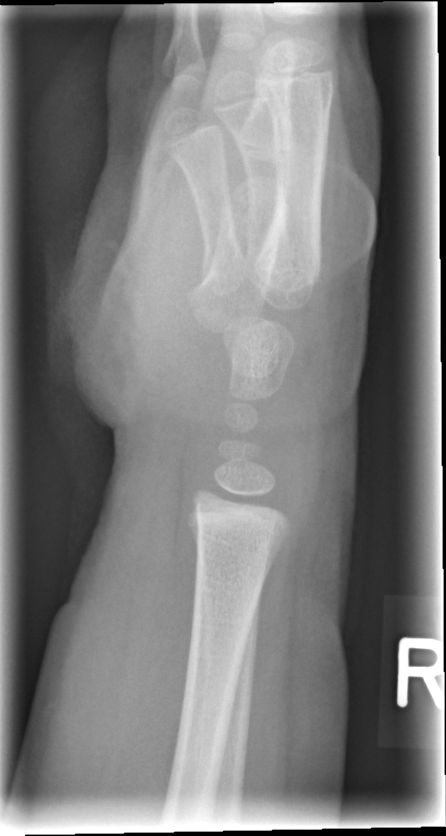
Lateral · right wrist radiograph:
Q: Is there a fracture?
A: No fracture bounding box